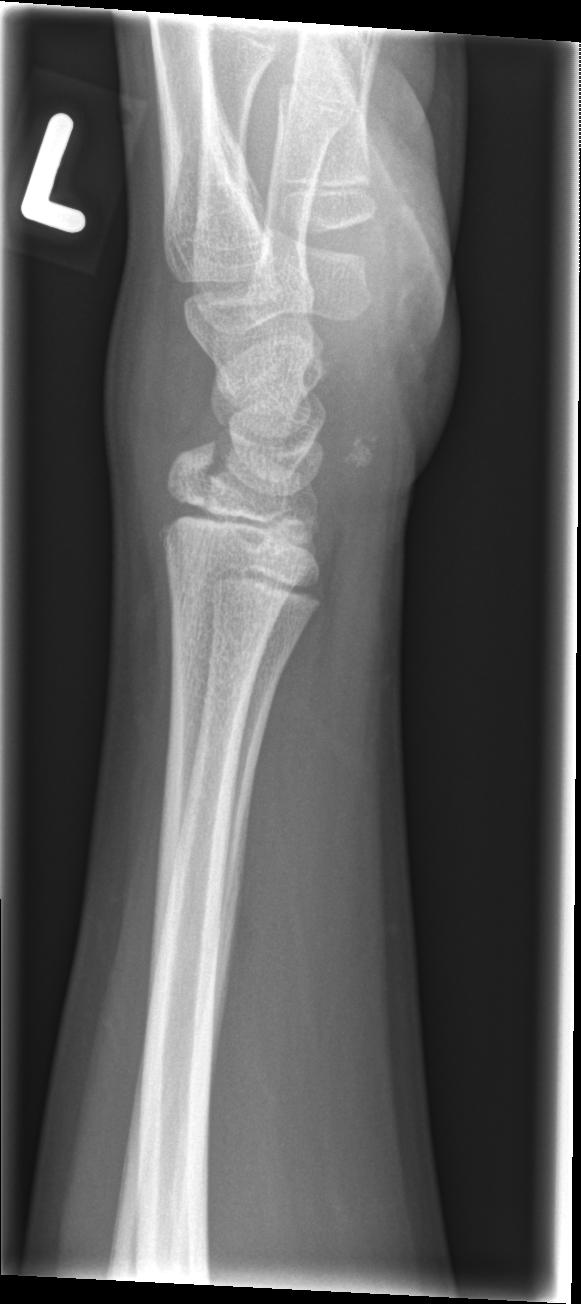 Lt plain radiograph of the wrist | lateral | presentation radiograph | Siemens | 581x1304 —
Findings: (bounding boxes in image-pixel xyxy) Soft tissue abnormality identified at 96 260 222 525. Fracture — 163 438 238 516.